L wrist plain film · lat · subsequent exam · imaged through cast.
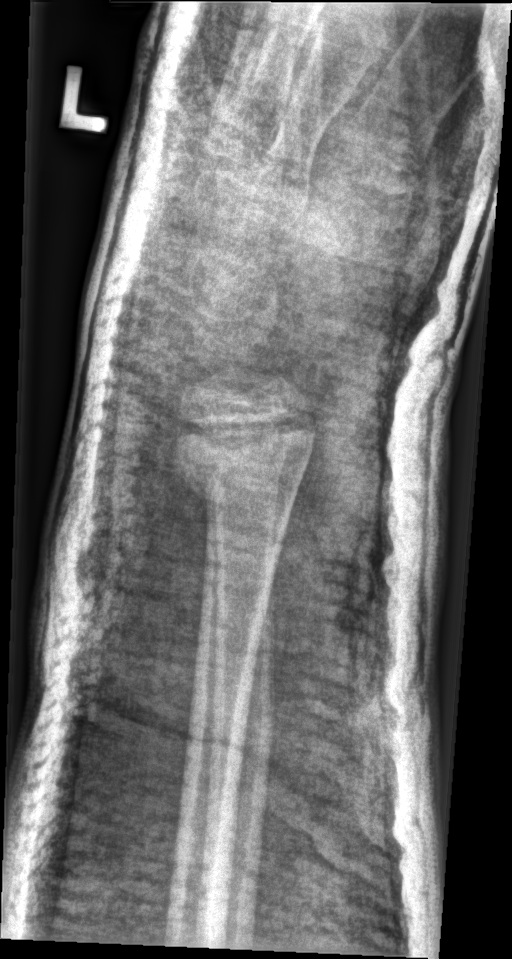

Bounding boxes in image-pixel xyxy.
Bone fracture: 167 403 320 510.
AO/OTA classification: 23r-E/2.1; 23u-M/2.1.